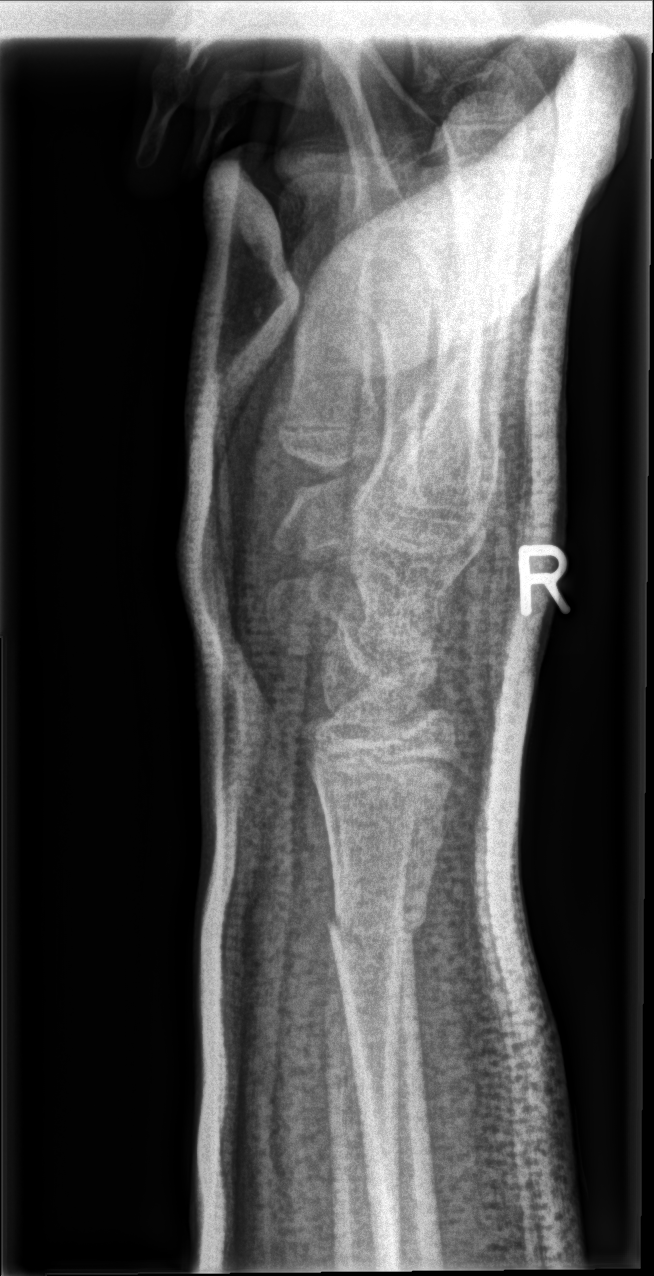
Lateral view | Rt wrist X-ray | 11.6y F | imaged through cast:
Fx = 1 @ <324,890>-<431,968>